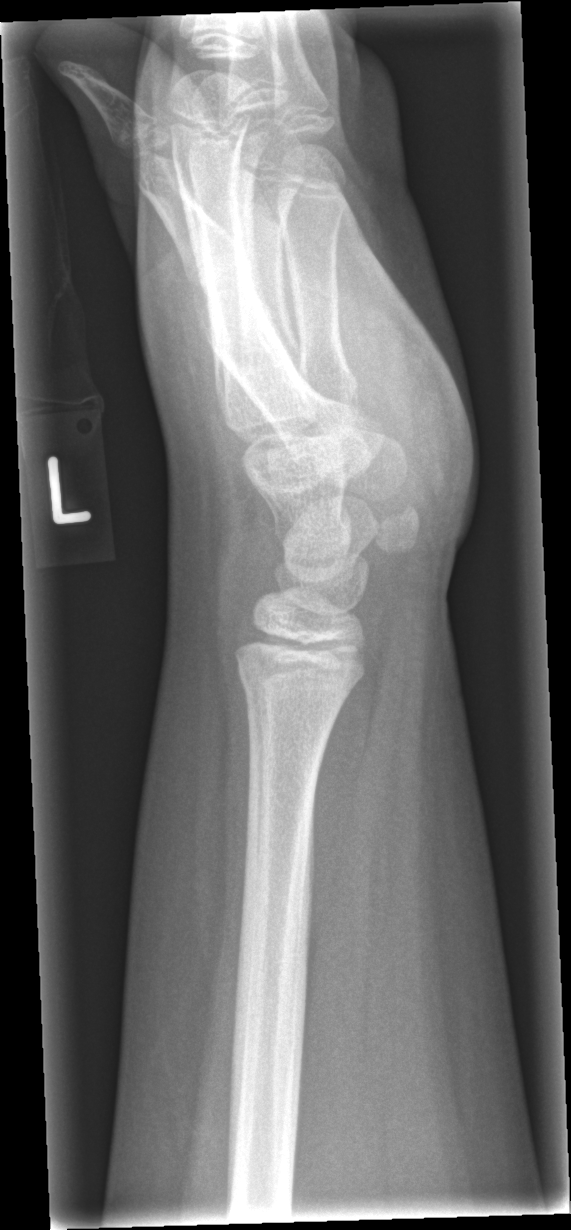
L plain radiograph of the wrist | lat projection
{
  "_coords": "boxes as x1,y1,x2,y2 (top-left / bottom-right, pixel units)",
  "ao": "23r-M/2.1",
  "fracture": "bbox(231, 647, 359, 715)"
}